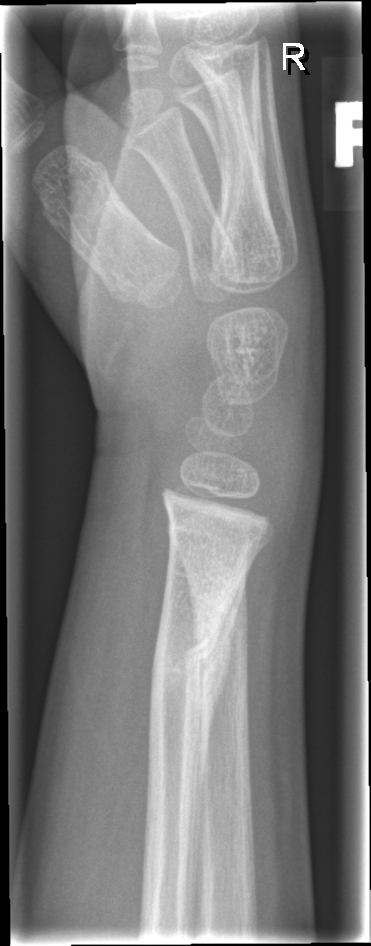
Rt plain radiograph of the wrist · lateral projection · follow-up —
• Boxes as x1,y1,x2,y2 (top-left / bottom-right, pixel units).
• Fx — 147,609,234,693.
• Periosteal new bone identified at 191,558,253,844.
• Fracture classified AO/OTA 23-M/2.1.